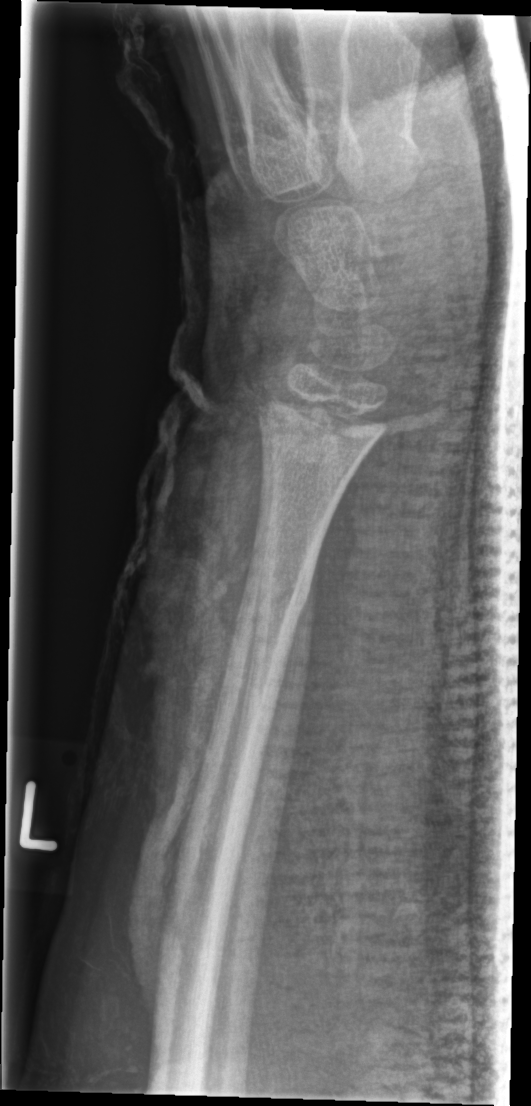

Lateral projection · left wrist pediatric wrist radiograph —
FINDINGS — (bounding boxes in image-pixel xyxy) AO/OTA classification: 23r-M/3.1; 23u-M/2.1. One fracture at 235,556,319,624.